Lat view, left wrist X-ray, in cast: 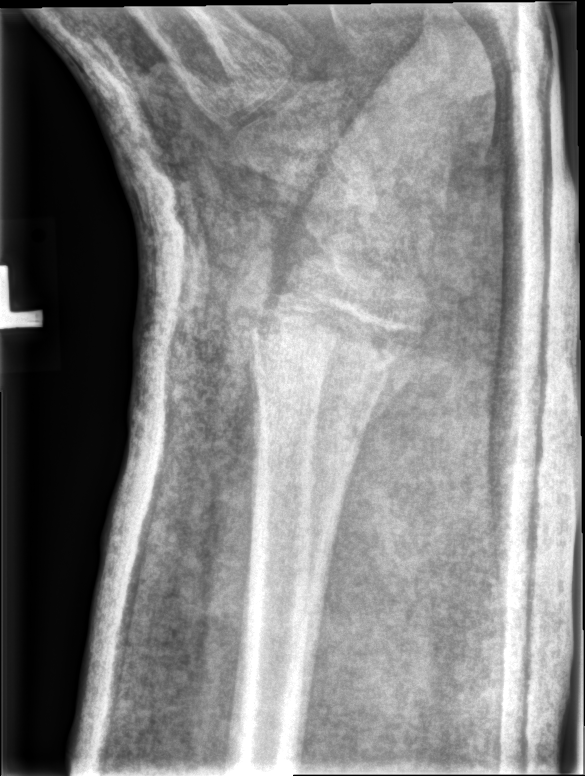

Q: Is there a fracture?
A: Bone fracture: (244, 294, 436, 410)